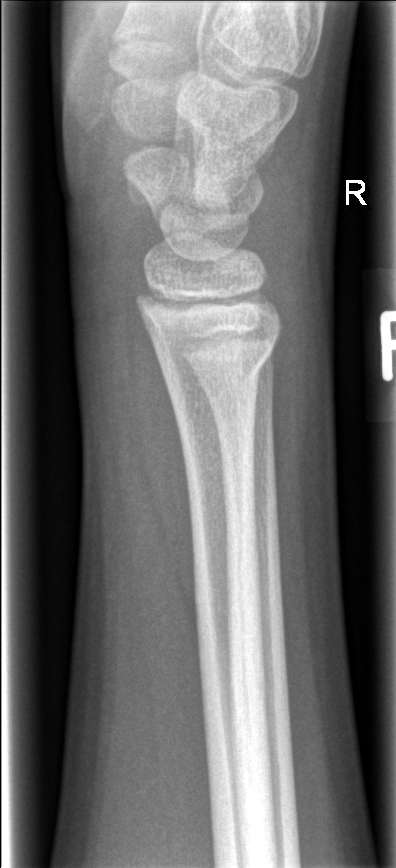

Right plain radiograph of the wrist, lat, 12.5-year-old male, acquired on Siemens.
(boxes as x1,y1,x2,y2 (top-left / bottom-right, pixel units))
Q: Fracture present?
A: Fx — (154, 335, 274, 404)